Lateral view; L wrist X-ray; 6.8y M; in cast. 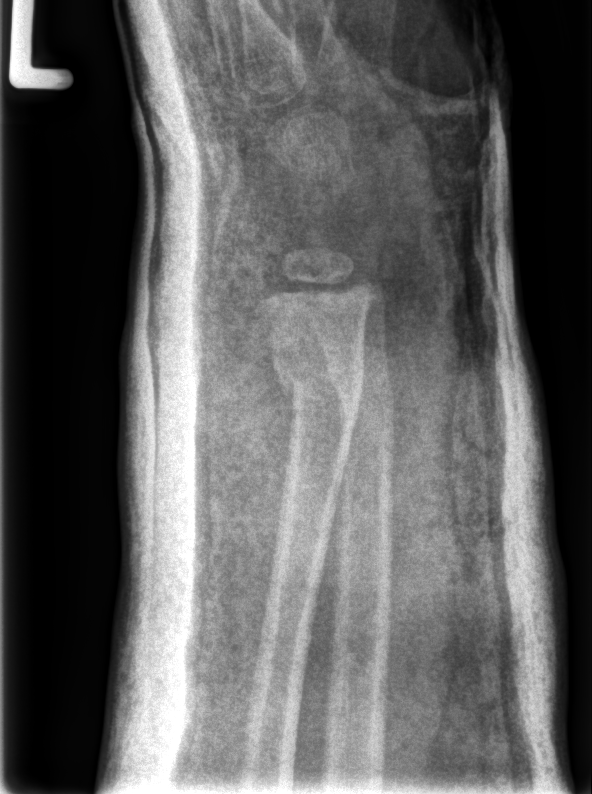

AO code: 23-M/3.1
Fracture: 2 @ (left=271, top=362, right=367, bottom=414), (left=324, top=352, right=396, bottom=419)